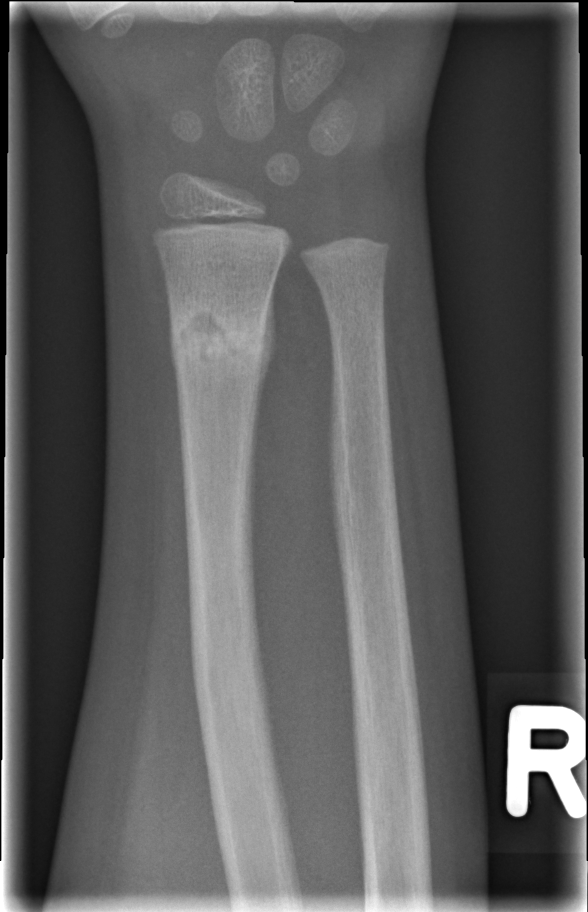

AP view · R plain radiograph of the wrist · pediatric patient (male, age 5.6) · image width 84.7 mm:
{"ao": "23r-M/3.1", "fracture": "(161, 294, 281, 384)", "periostealreaction": "1 @ (255, 279, 279, 426)"}